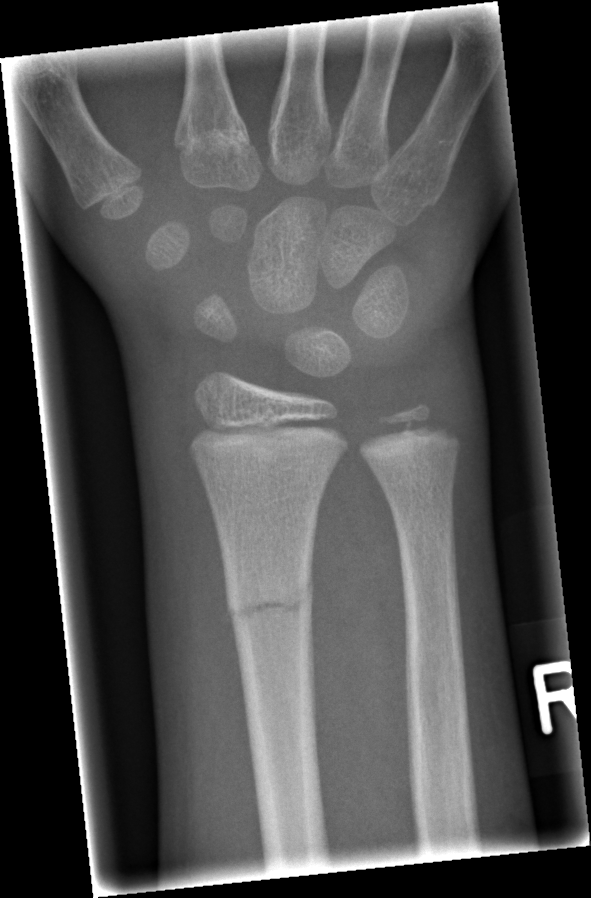

PA | right wrist X-ray | image width 85.1 mm | 591 x 898 px:
One Fx at (222, 572, 316, 643). AO code 23r-M/3.1.